Lateral view; R wrist plain film; pediatric patient (girl, age 12.4); follow-up study; imaged through cast; 524 x 1042 px 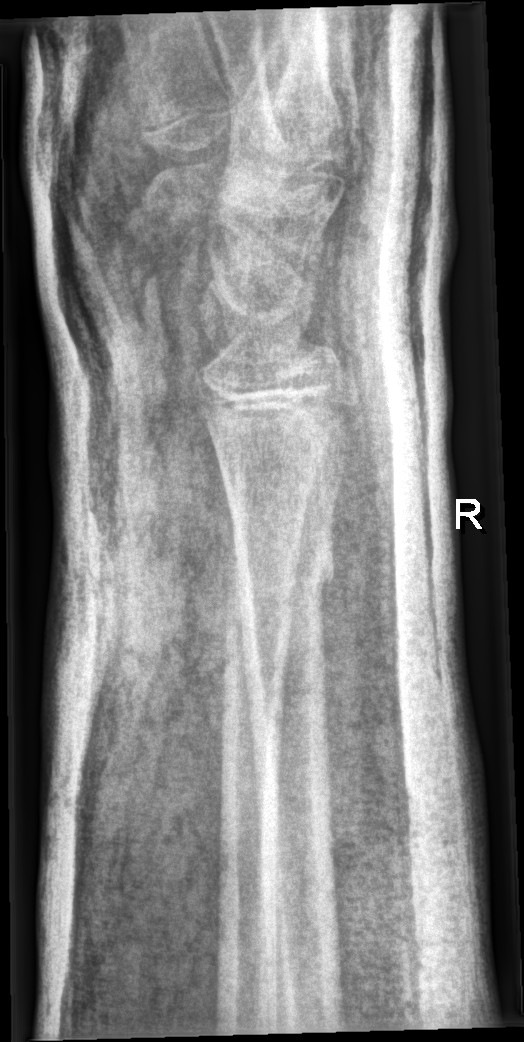 FINDINGS — Fx identified at (left=231, top=534, right=338, bottom=619).